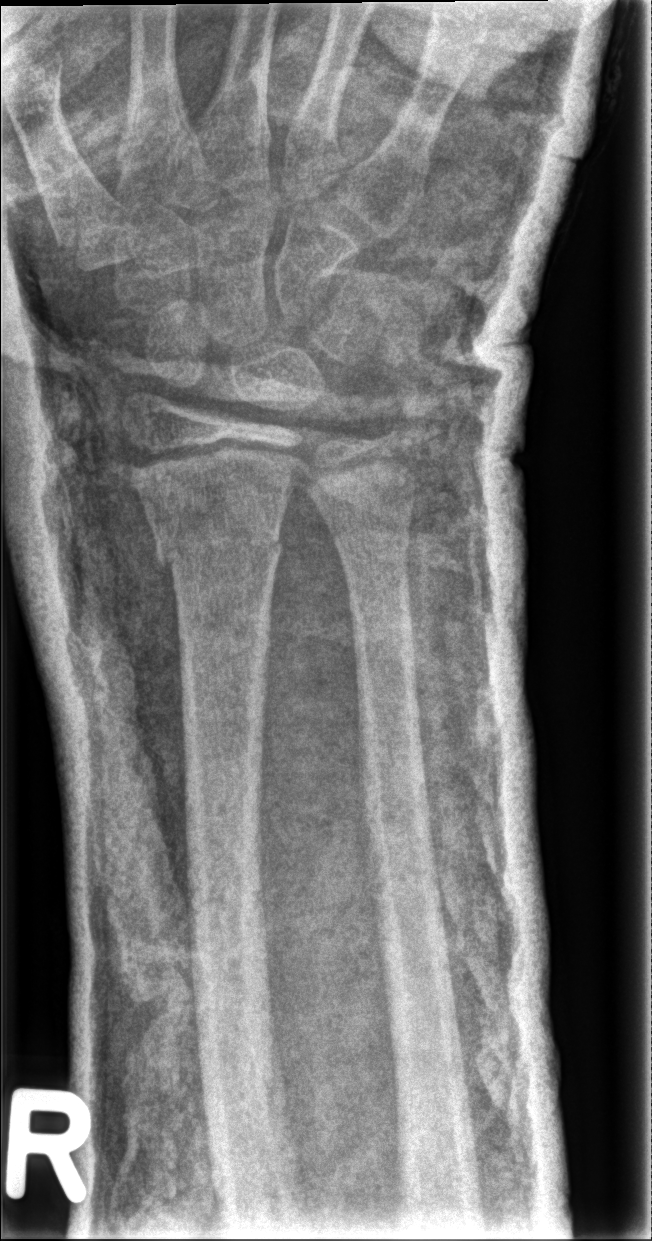
Right wrist plain radiograph of the wrist · PA/AP view · imaged through cast
ao: 23r-M/3.1; 23u-M/2.1; 23u-E/7
fracture: 2 @ (153, 517, 284, 575) (327, 509, 414, 566)